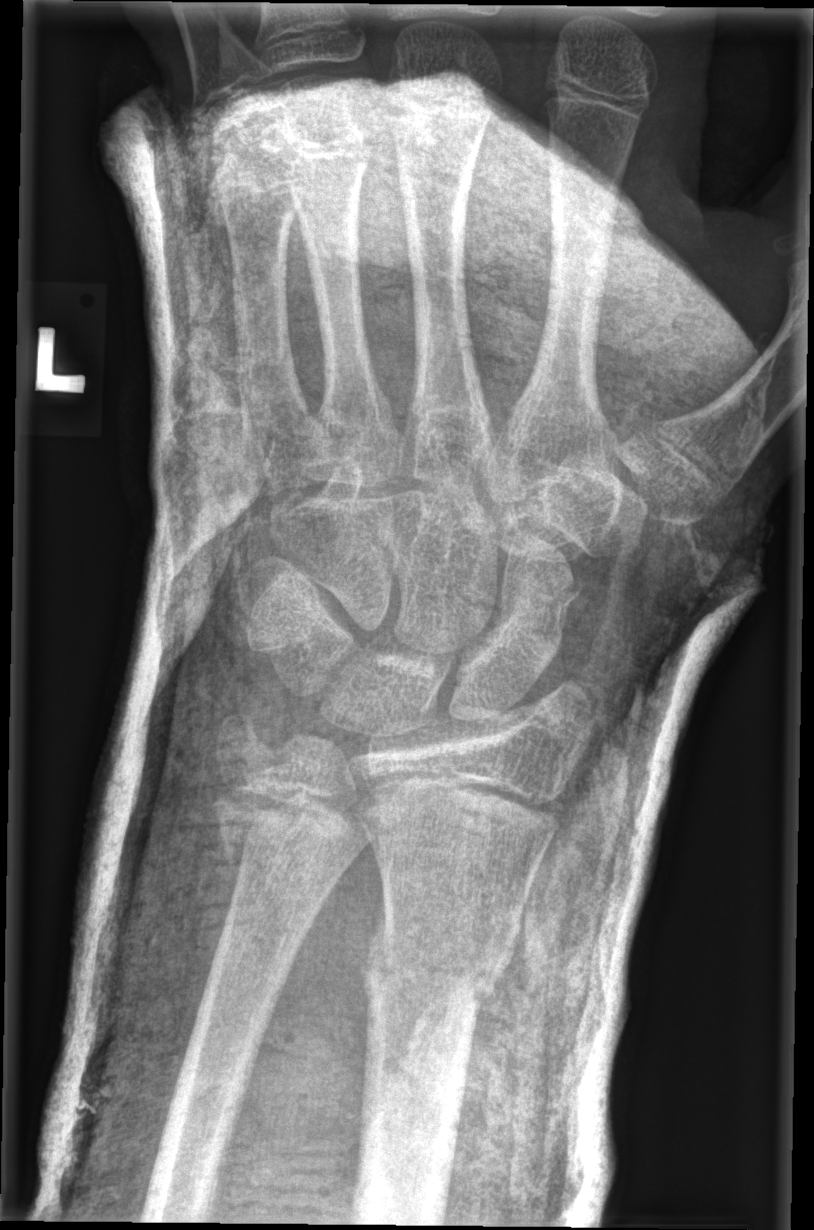
Left wrist XR, AP, 13.8-year-old male, follow-up study, imaged through cast
(coordinates are [x1, y1, x2, y2] in image pixels)
Fx = <206,761>-<377,871> <358,912>-<514,1030>